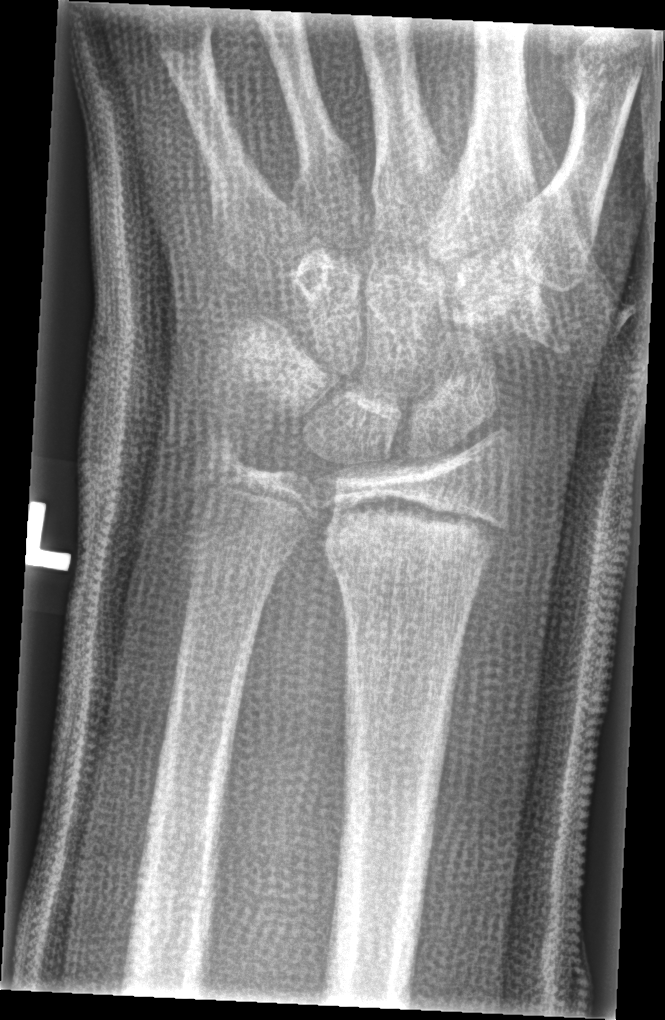
Left plain radiograph of the wrist, frontal projection, girl, 12.4 yo, in cast, 665 by 1020 pixels.
(coordinates are [x1, y1, x2, y2] in image pixels)
Q: Fracture present?
A: Fractures — (left=313, top=509, right=497, bottom=582); (left=192, top=425, right=247, bottom=480)
Q: AO code?
A: Fracture classified AO/OTA 23r-E/2.1; 23u-E/7